Left wrist radiograph · posteroanterior view · 9.5y F

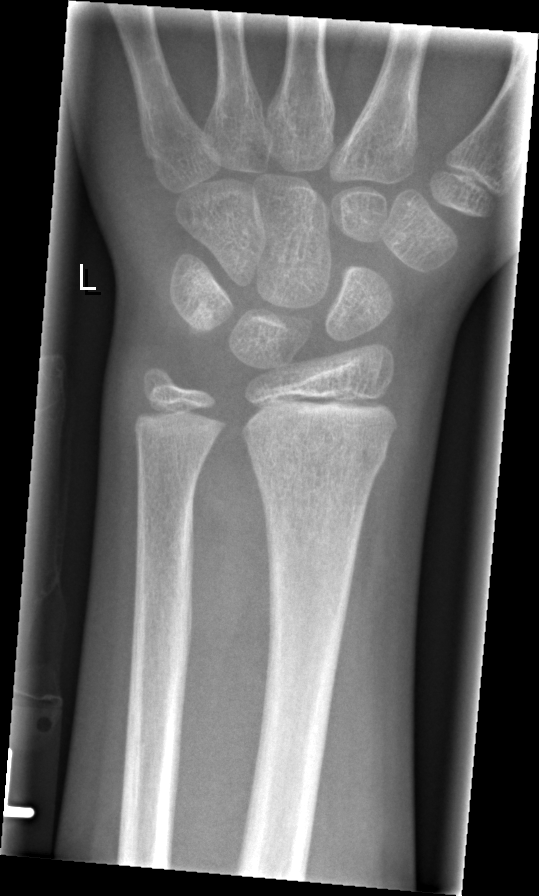

Q: Fracture present?
A: Fracture — 244 421 394 490
Q: AO code?
A: Fracture classified AO/OTA 23r-M/2.1